Posteroanterior projection | left wrist plain film | pediatric patient (male, age 6.6) | follow-up | image size 632x1043

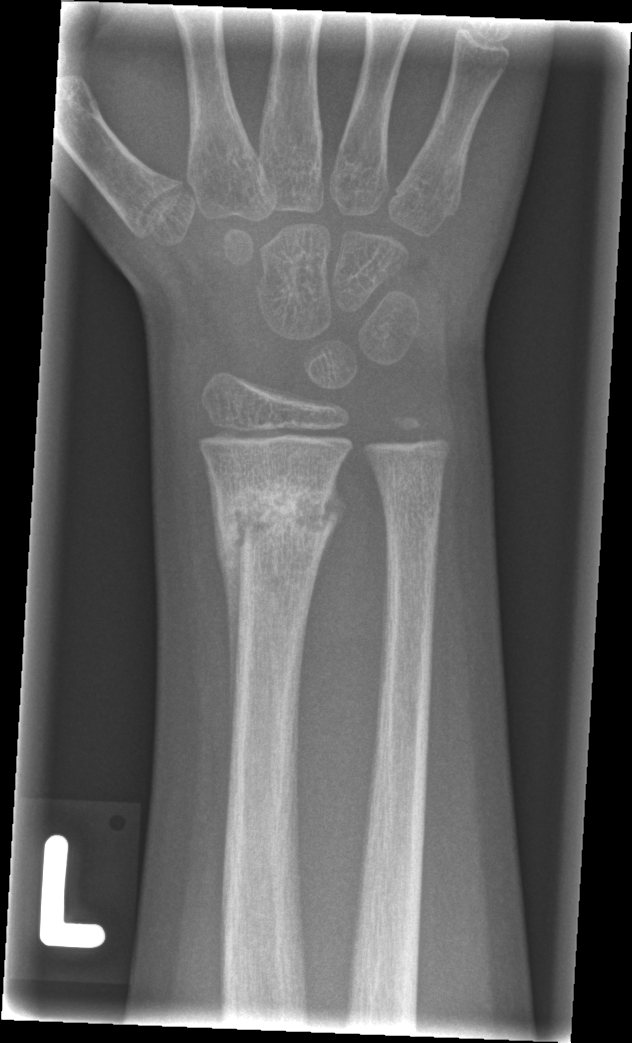

- Bounding boxes in image-pixel xyxy.
- Fx identified at bbox(210, 472, 337, 567).
- AO/OTA classification: 23r-M/3.1.
- Periosteal reaction: bbox(209, 466, 248, 764); bbox(319, 476, 346, 547).